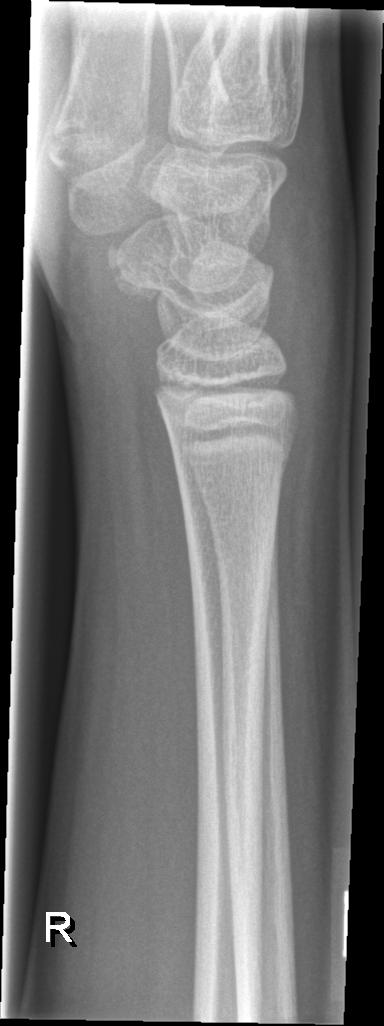 Right plain radiograph of the wrist | lateral projection | pediatric patient (male, age 11.2) | initial study —
{
  "fracture": "none labeled"
}